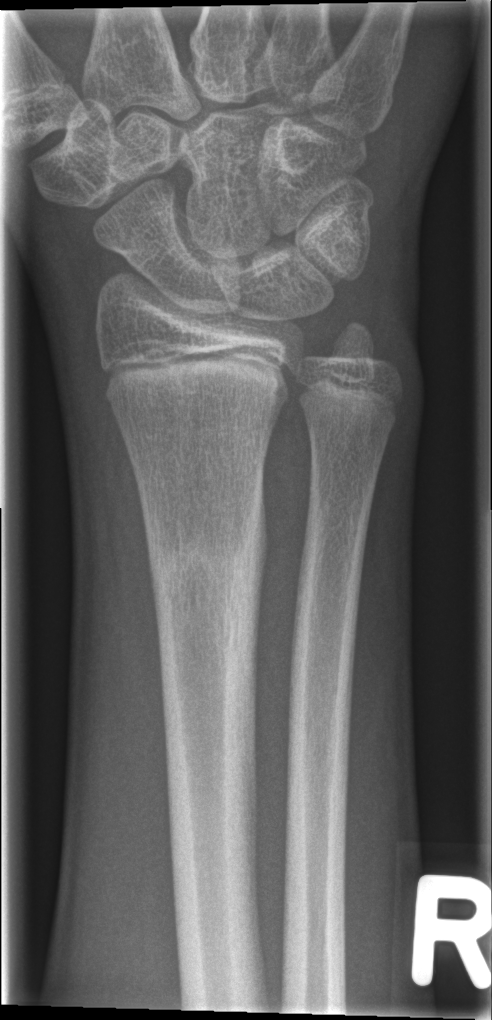

AP view, right plain radiograph of the wrist, female, 13.5 yo, image size 492x1020
Pixel coordinates, top-left origin, xyxy. One bone fracture at <149,494>-<268,639>. AO/OTA classification: 23r-M/3.1; 23u-E/7.